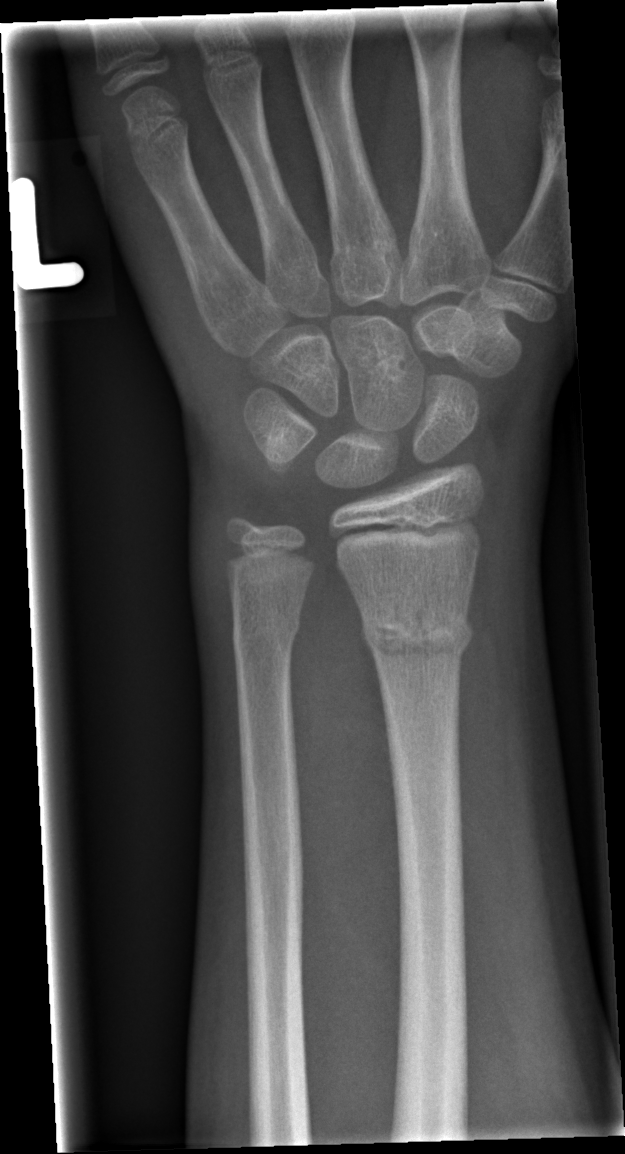 PA | left wrist radiograph | pediatric patient (female, age 9.1) | index exam:
Bone fracture identified at (357, 596, 477, 667), (228, 600, 304, 659).